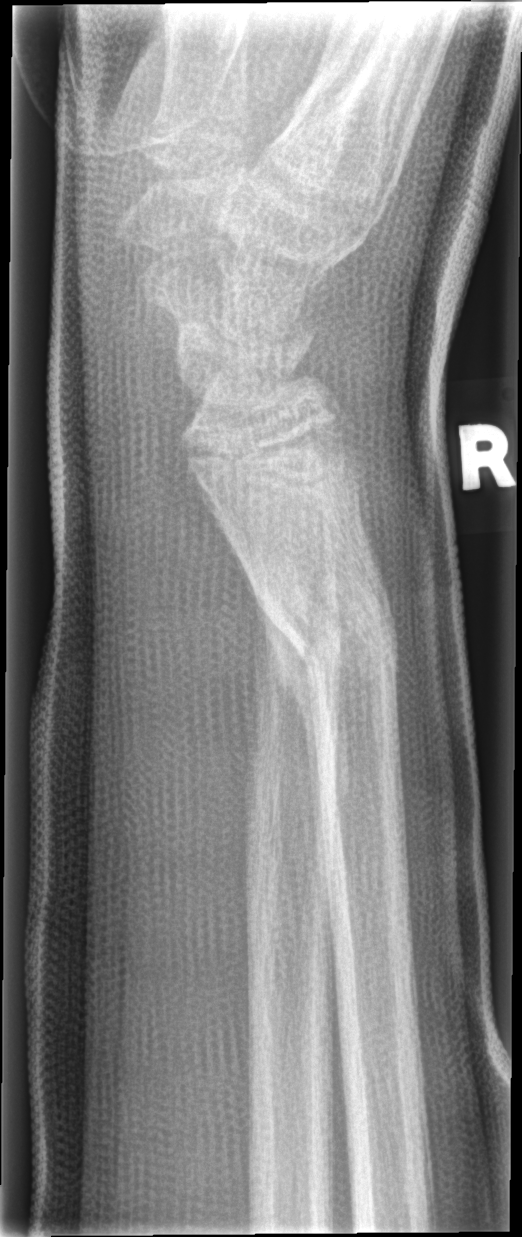 Lateral | Rt pediatric wrist radiograph | 17y M | in cast | image width 75.2 mm
FINDINGS: (boxes as x1,y1,x2,y2 (top-left / bottom-right, pixel units)) Fracture: <224,534>-<405,716>.